Rt wrist radiograph · lateral view · follow-up study · acquired on Siemens:

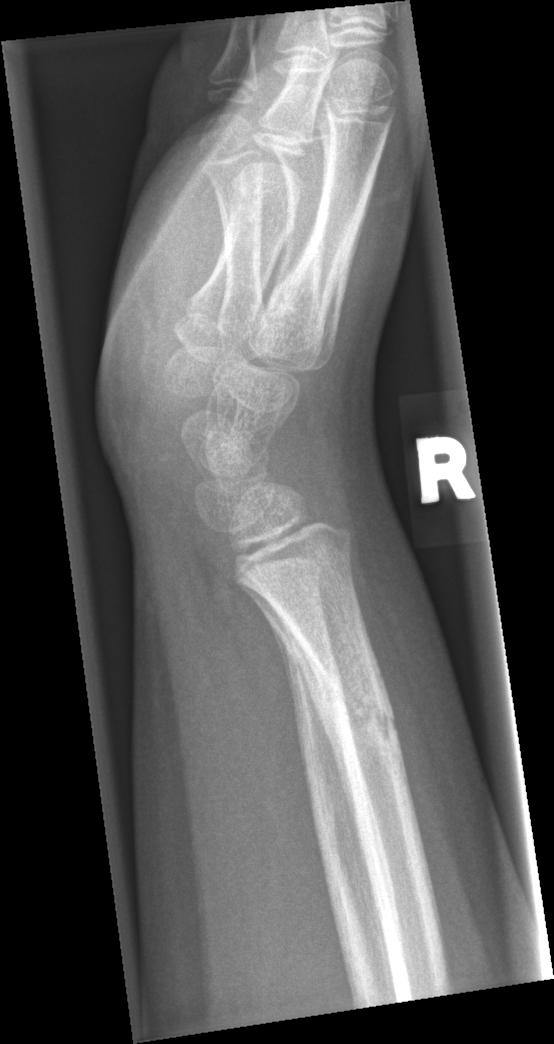
Bone fracture — bbox(314, 669, 403, 756).
One periosteal thickening at bbox(276, 609, 364, 839).
Reduced bone mineral density.
AO/OTA classification: 23r-M/3.1; 23u-M/2.1.